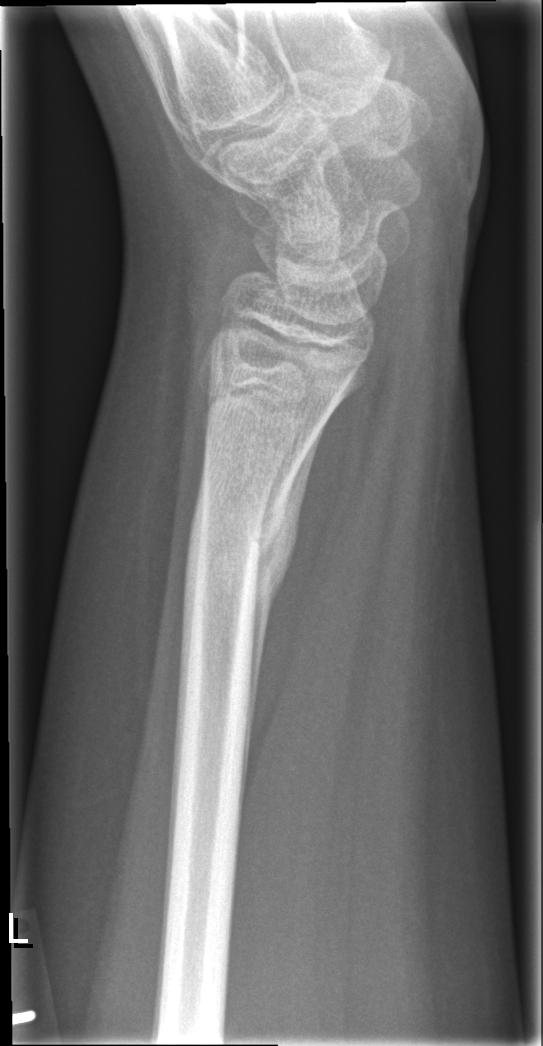

Lateral · left pediatric wrist radiograph · age 12.4 y, male · follow-up study:
Periosteal reaction identified at bbox(237, 415, 329, 822).
Fx: bbox(182, 498, 302, 600).